Lat projection | R wrist plain film | boy, 6.7 yo | index exam | 537 x 912 px
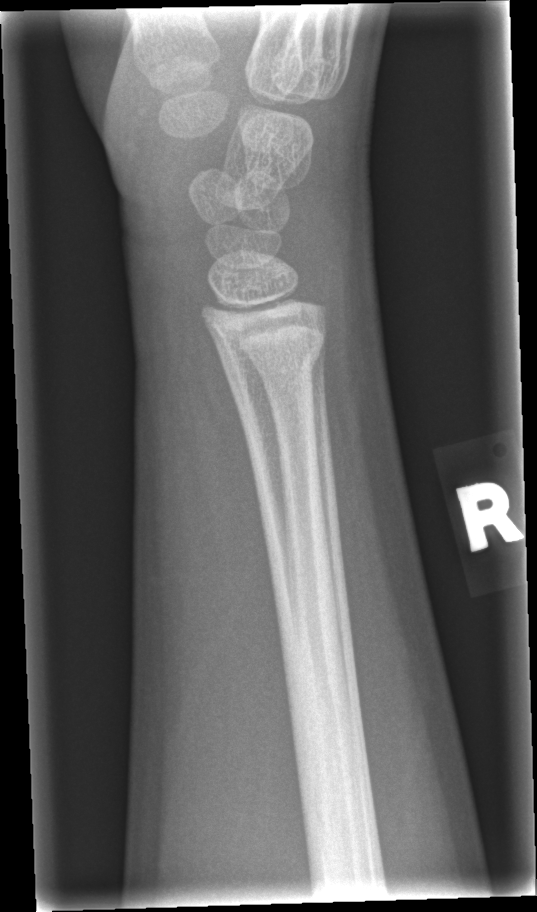 (pixel coordinates, top-left origin, xyxy)
Fracture: 1 @ (216, 328, 325, 397)